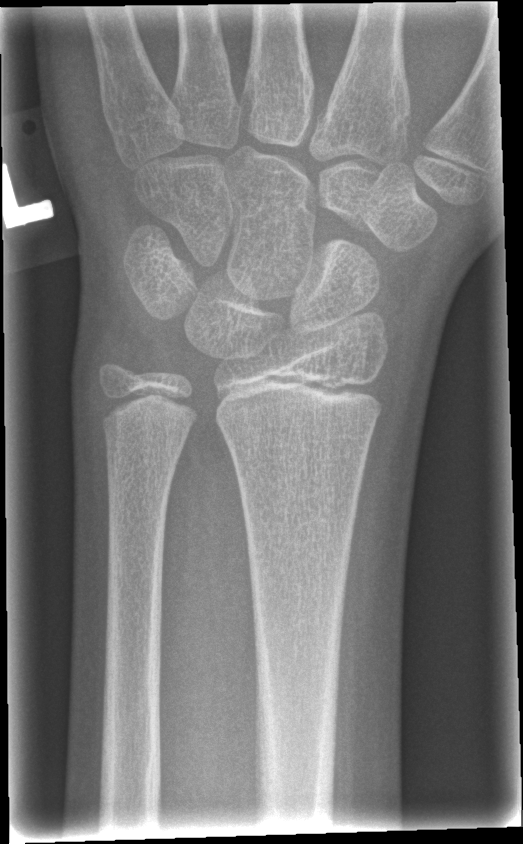
Posteroanterior, left wrist plain film, pediatric patient (boy, age 10.7), image width 75.3 mm —
No fracture bounding box.